Left wrist radiograph, PA, 8.9-year-old boy, subsequent exam. 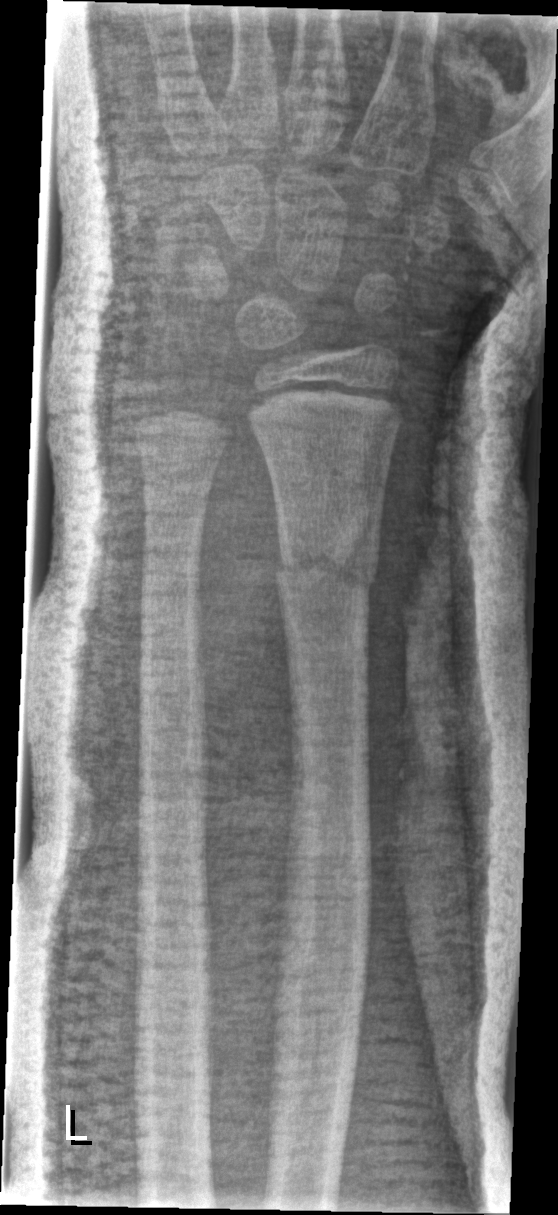 FINDINGS — Fracture: (271, 544, 382, 601). AO/OTA classification: 23r-M/3.1.